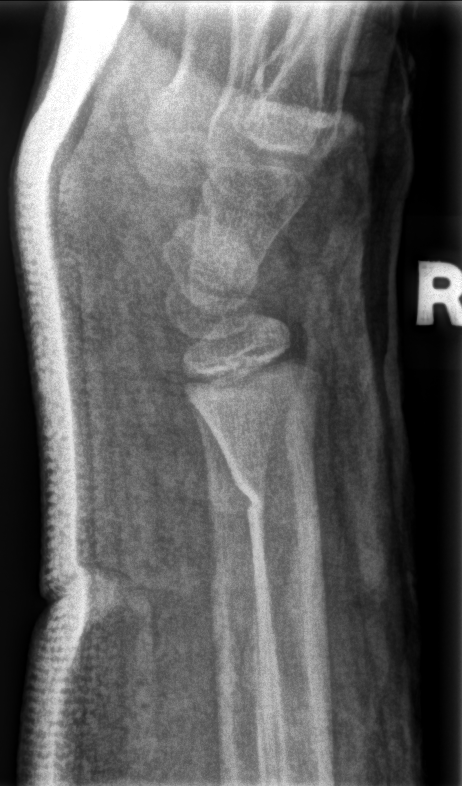

Lat view | right wrist radiograph | imaged through cast | Siemens | 462 by 786 pixels.
Findings: Fracture: bbox(224, 455, 324, 539).